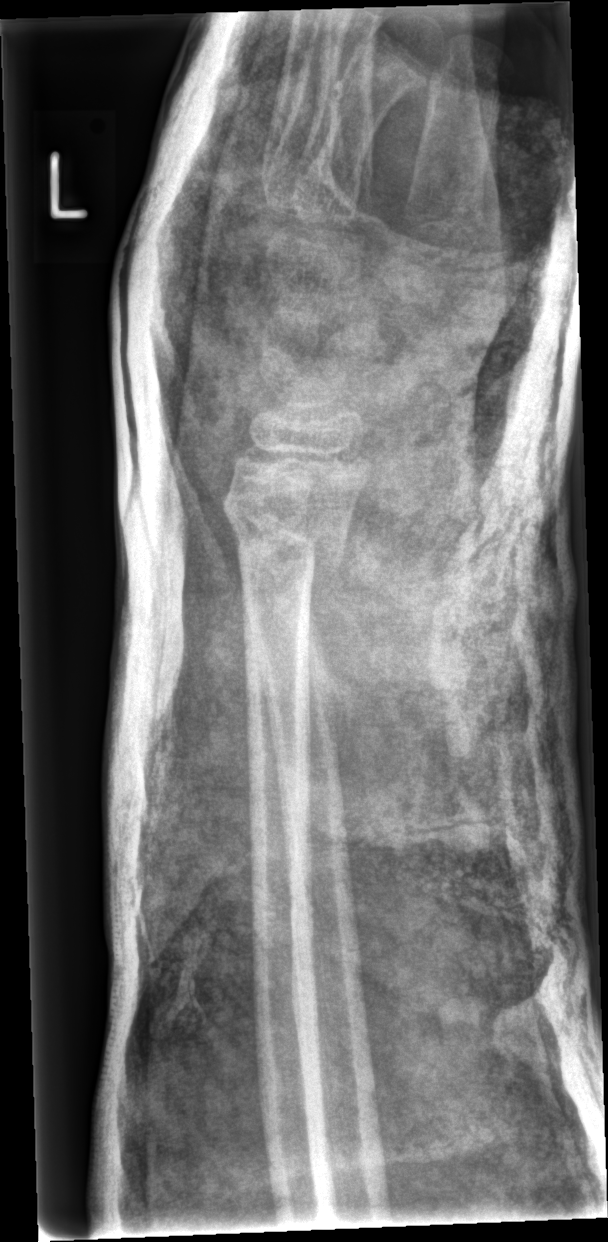 L wrist X-ray; lat view; 8.7y M; 87.6 mm image width.
* AO/OTA classification: 23-M/3.1.
* Fx — 221 480 356 591.